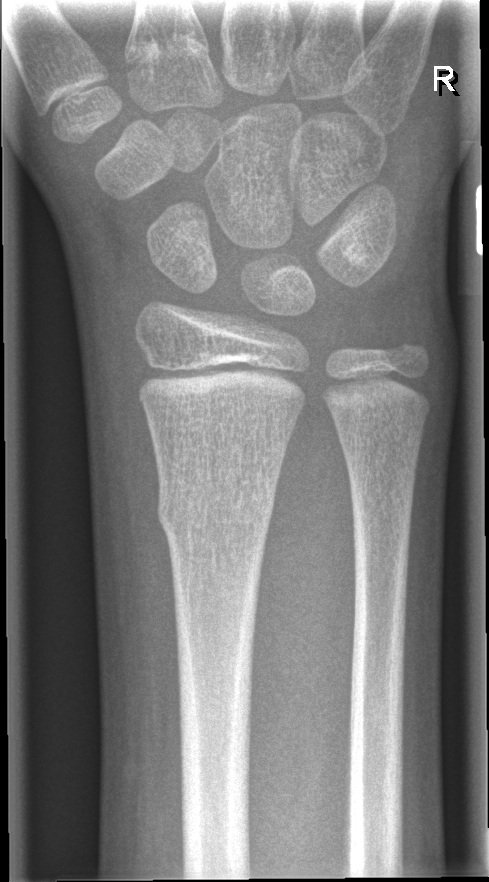 AP view, right wrist X-ray:
FINDINGS — Fx: (left=156, top=480, right=278, bottom=540).